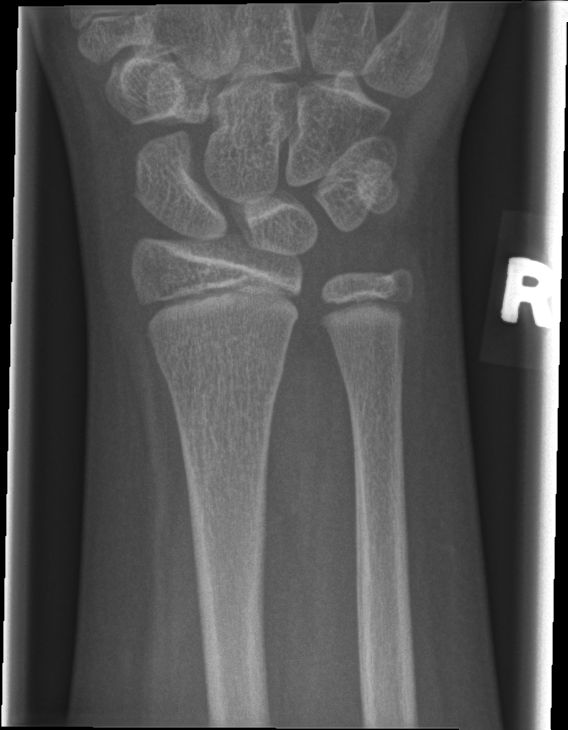

R plain radiograph of the wrist | PA/AP | 568x730:
(boxes as x1,y1,x2,y2 (top-left / bottom-right, pixel units))
Fx: bbox(157, 347, 288, 400)